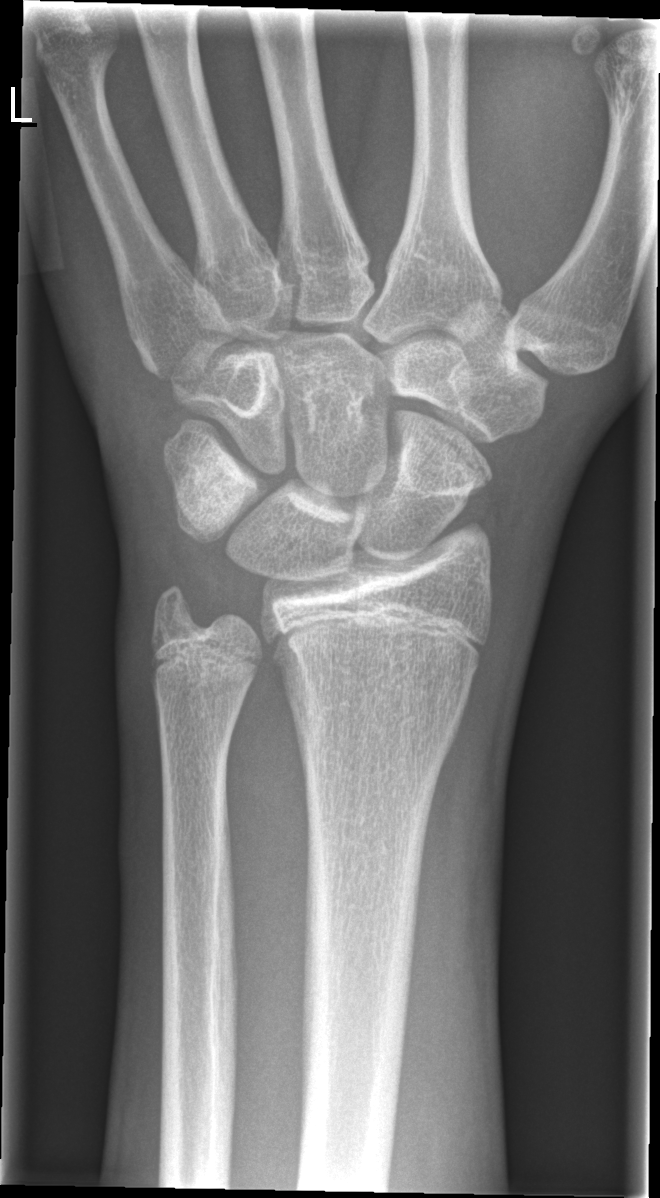

Lt pediatric wrist radiograph | frontal | pediatric patient (male, age 15.4) | acquired on Siemens | 660 by 1198 pixels —
- Bounding boxes in image-pixel xyxy.
- One Fx at (left=401, top=414, right=500, bottom=492).